Lateral view; R pediatric wrist radiograph; subsequent exam; acquired on Siemens; 60.9 mm image width:
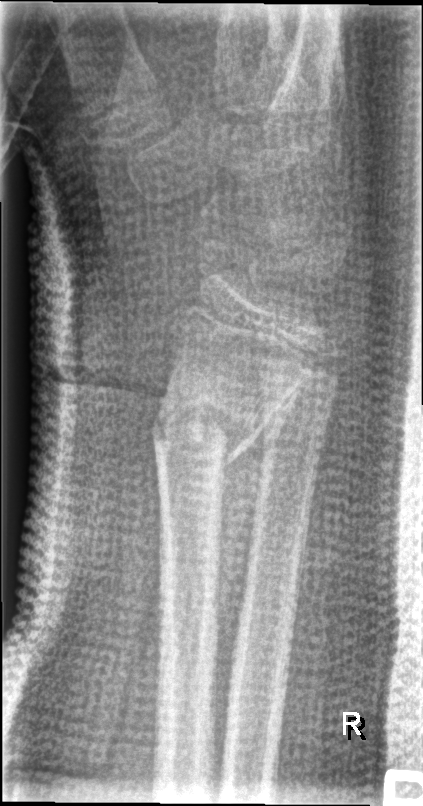
Q: Fracture present?
A: One fracture at <144,375>-<287,483>